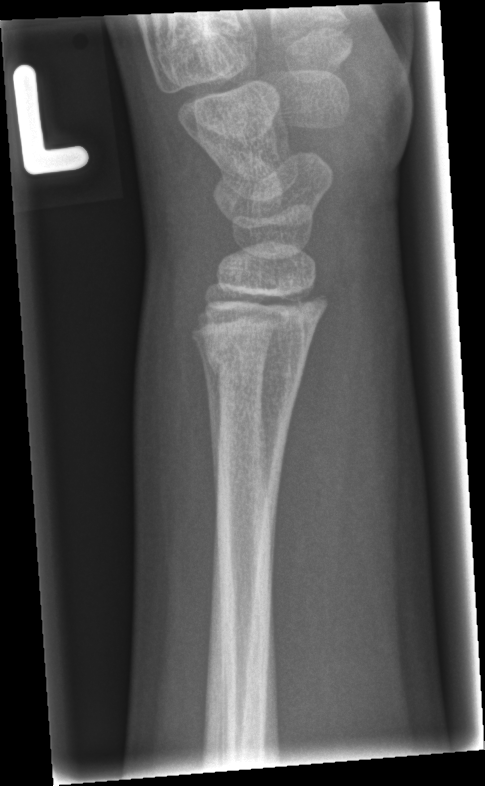

L wrist XR · lateral view · age 8.1 y, female:
Q: AO code?
A: Fracture classified AO/OTA 23r-M/2.1
Q: Is there a fracture?
A: Fx: 200 330 310 393